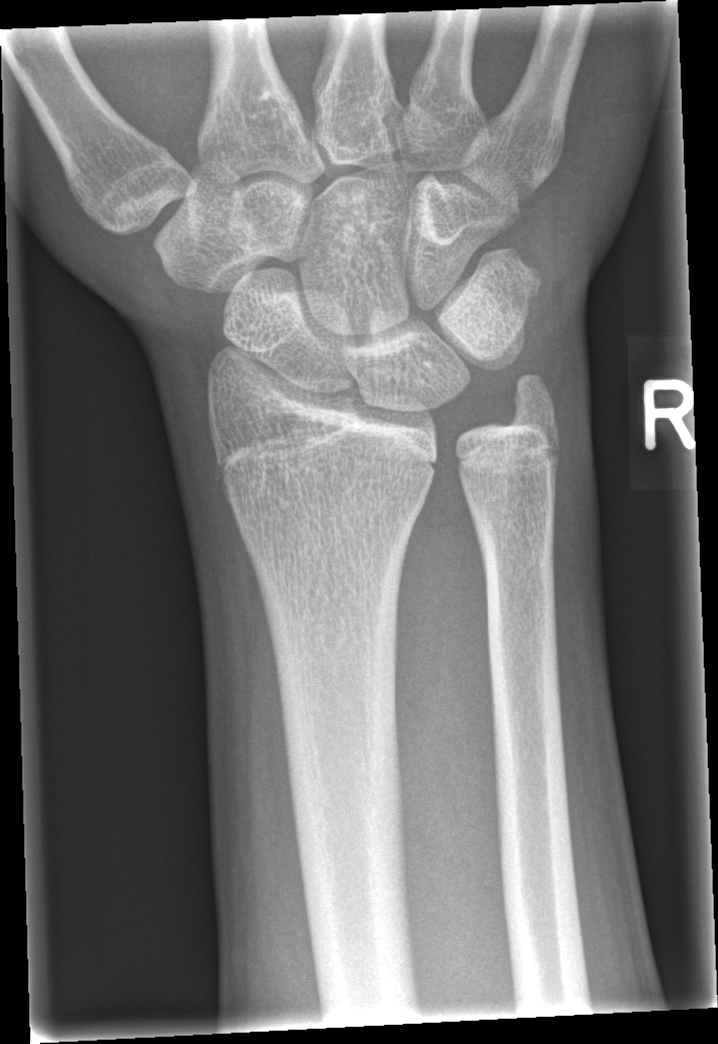

Frontal view; right wrist XR; pediatric patient (boy, age 16.3); equivocal findings
{"fracture": "none labeled"}